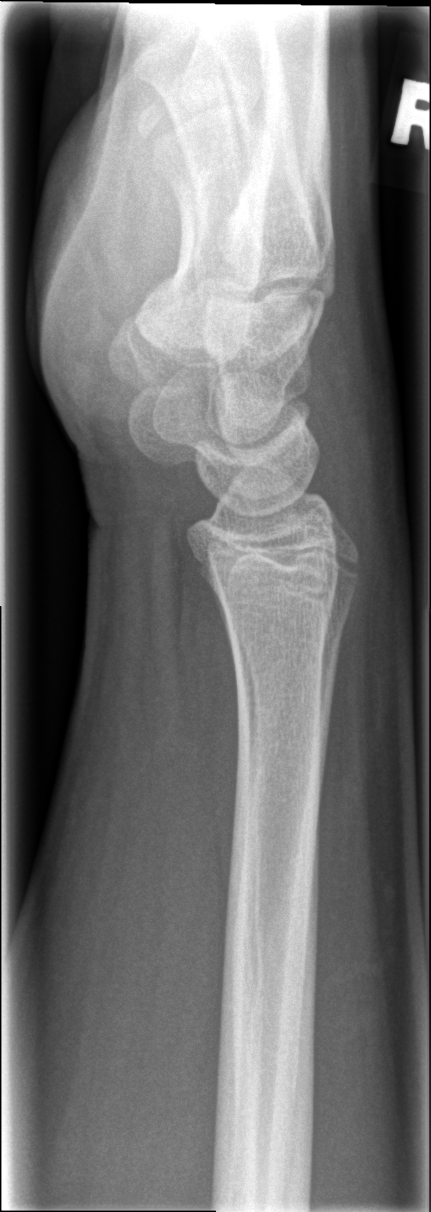

Right wrist XR, lateral view, age 13.9 y, boy, initial study, detector: Siemens, image 62.1 mm wide —
  fracture: none labeled